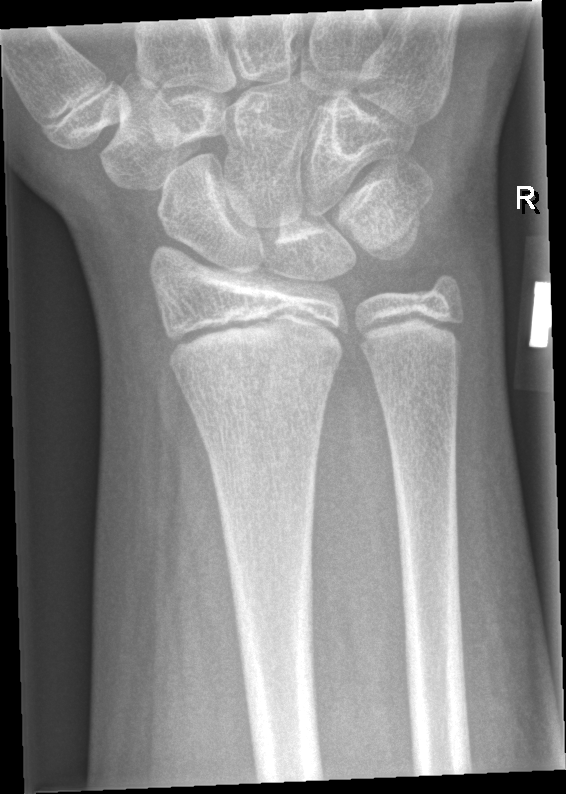

Right wrist plain radiograph of the wrist · AP · 81.5 mm image width · 566 by 794 pixels.
AO/OTA classification: 23r-M/2.1.
Fracture present but not clearly seen in this view.